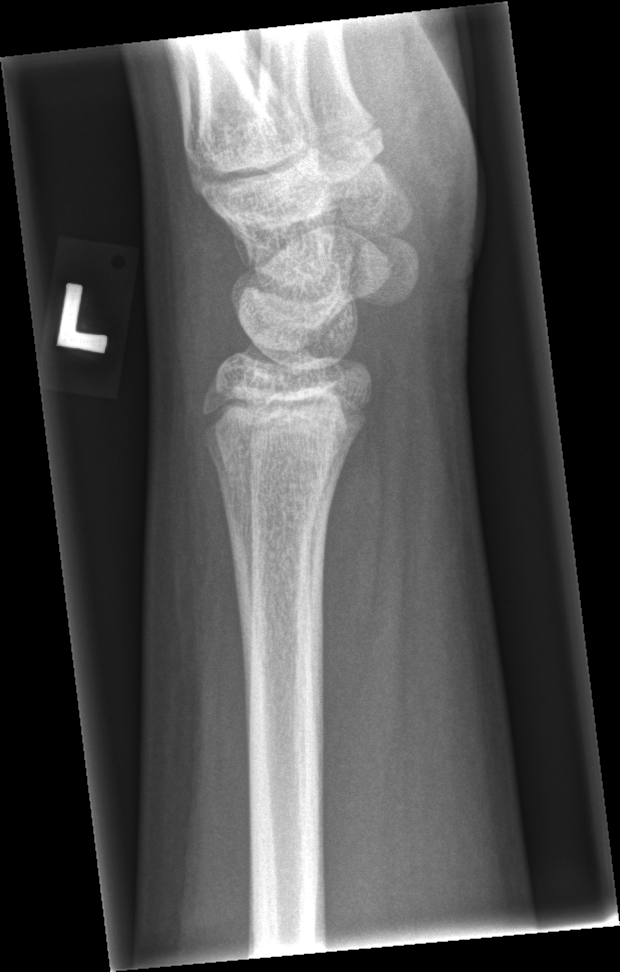
Lat projection; left wrist XR; pediatric patient (girl, age 12.2); index exam; detector: Siemens.
bone fracture: none labeled